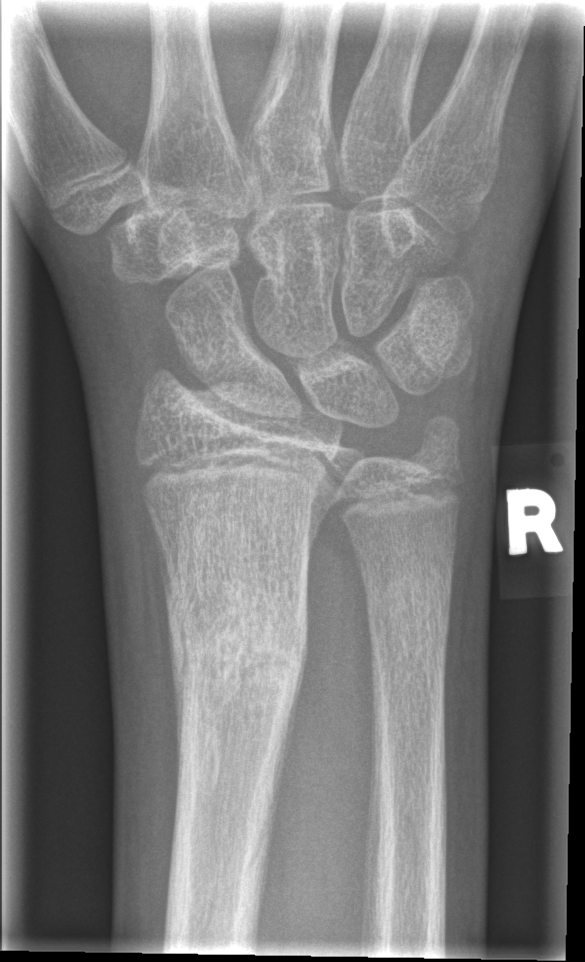 PA/AP projection; R wrist X-ray; 17.1-year-old boy —
FINDINGS: (pixel coordinates, top-left origin, xyxy) Fracture classified AO/OTA 23-M/3.1. Fracture: [x1=158, y1=570, x2=315, y2=729], [x1=361, y1=554, x2=458, y2=661]. Osteopenic. Periosteal new bone identified at [x1=273, y1=625, x2=308, y2=819].